Right pediatric wrist radiograph · posteroanterior projection · follow-up · 459 by 888 pixels. 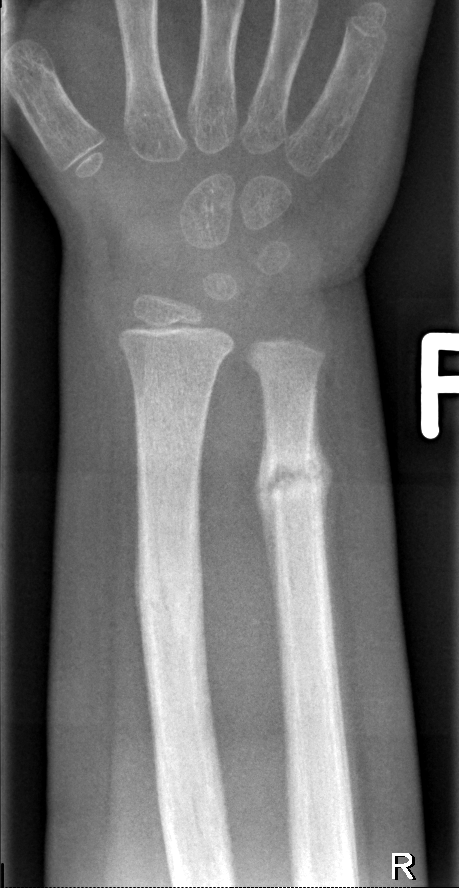 FINDINGS — Two periosteal thickening at bbox(252, 405, 278, 620), bbox(311, 400, 333, 568). Fx: bbox(131, 522, 207, 653), bbox(252, 450, 334, 516). Fracture classified AO/OTA 22r-D/2.1; 23u-M/3.1.